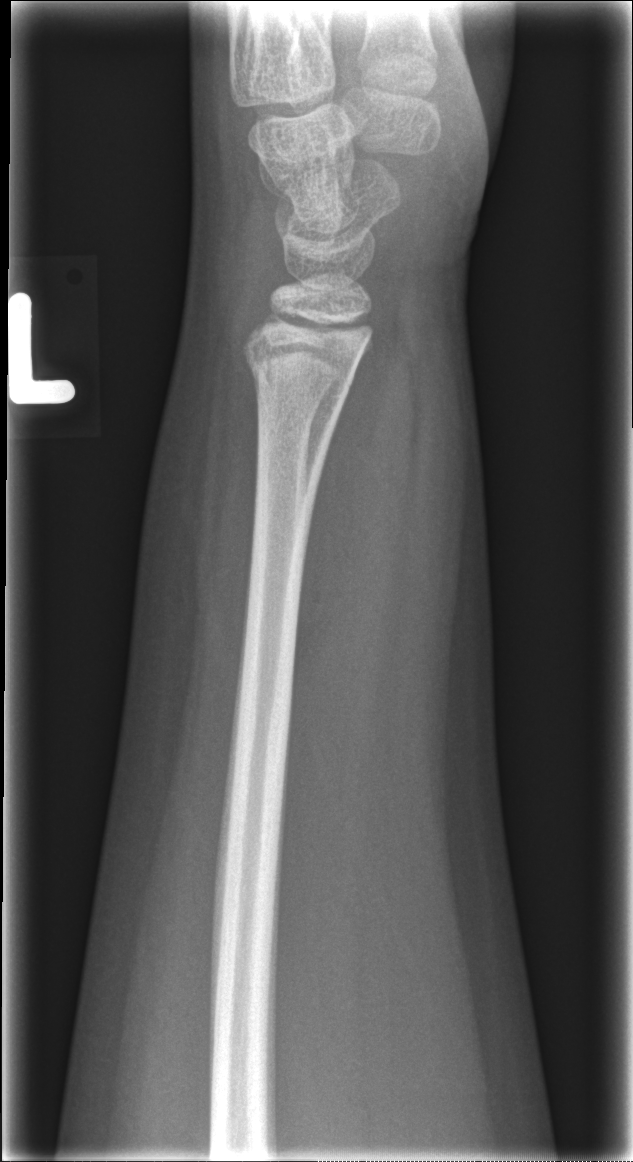

Lat, L pediatric wrist radiograph, initial study, acquired on Siemens —
FINDINGS: Pronator sign: bbox(287, 272, 419, 685). AO/OTA classification: 23r-M/2.1. Fx — bbox(240, 333, 360, 410).